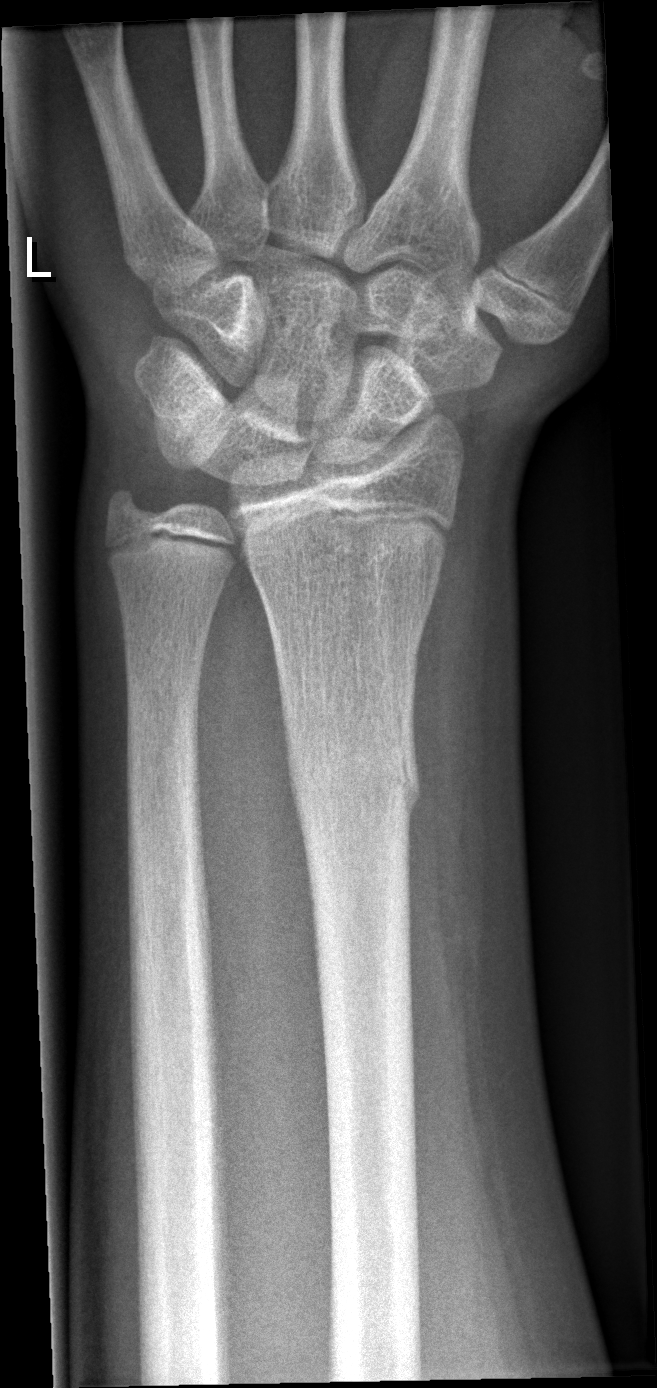
PA/AP view · left wrist plain film · male, 13.2 yo.
AO/OTA: 23r-M/2.1
Fx: (left=282, top=725, right=428, bottom=837)